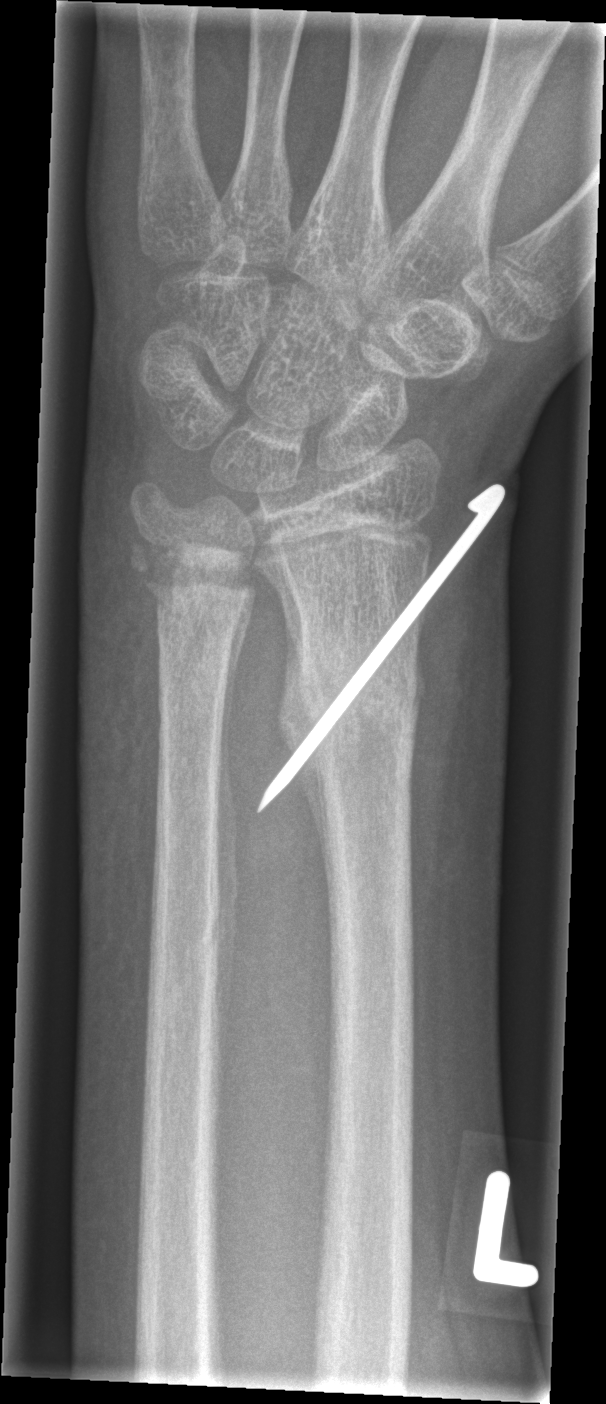
AP projection, L wrist plain film, age 11.3 y, male, 606 by 1404 pixels
FINDINGS: Decreased bone density (osteopenia). AO code 23r-M/3.1; 23u-E/2.1. Soft tissue abnormality identified at 72,472,160,994. Three periosteal thickening at 207,589,255,1119 | 258,555,314,753 | 299,753,334,902. Two fractures at 282,632,424,768
  124,527,263,639. One metal at 251,481,510,815.